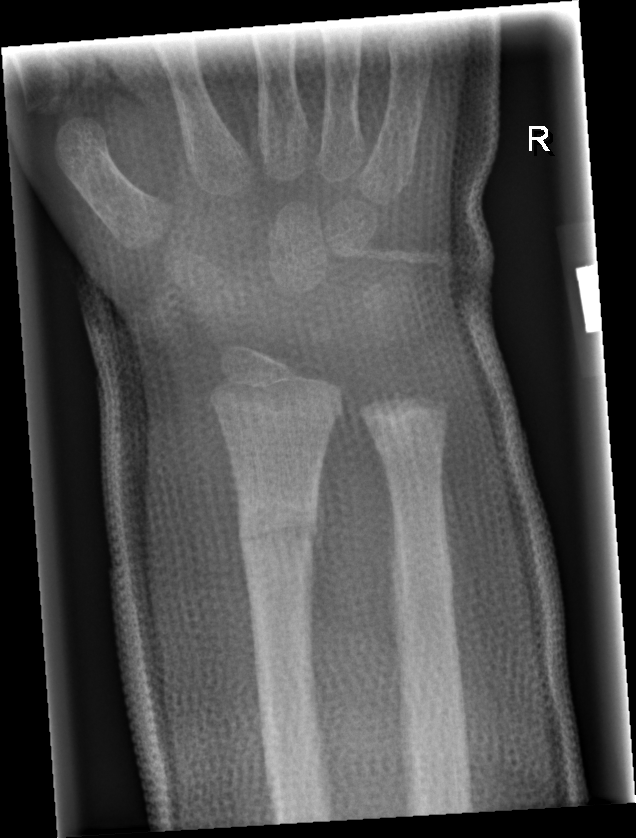
Rt pediatric wrist radiograph; PA/AP projection; cast in situ —
- Bone fracture identified at (233, 488, 326, 565) (368, 420, 449, 479).
- Fracture classified AO/OTA 23r-M/3.1; 23u-M/2.1.